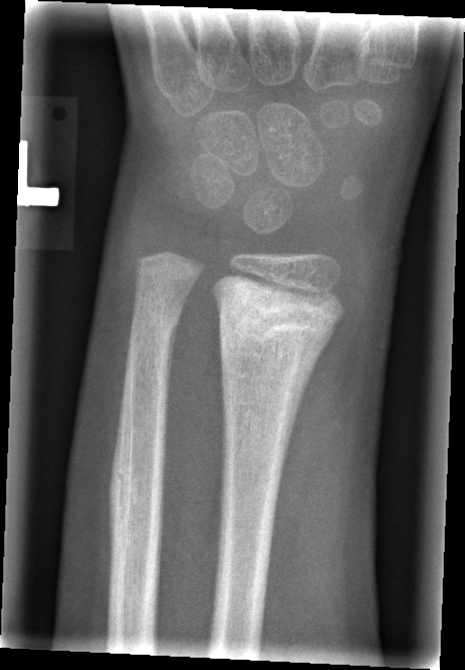 Lt pediatric wrist radiograph | PA/AP projection | pediatric patient (girl, age 4.8).
Fx: 2 @ [212, 272, 351, 363], [128, 293, 183, 348]